PA/AP · Rt pediatric wrist radiograph · 9.4y M · acquired on Siemens —

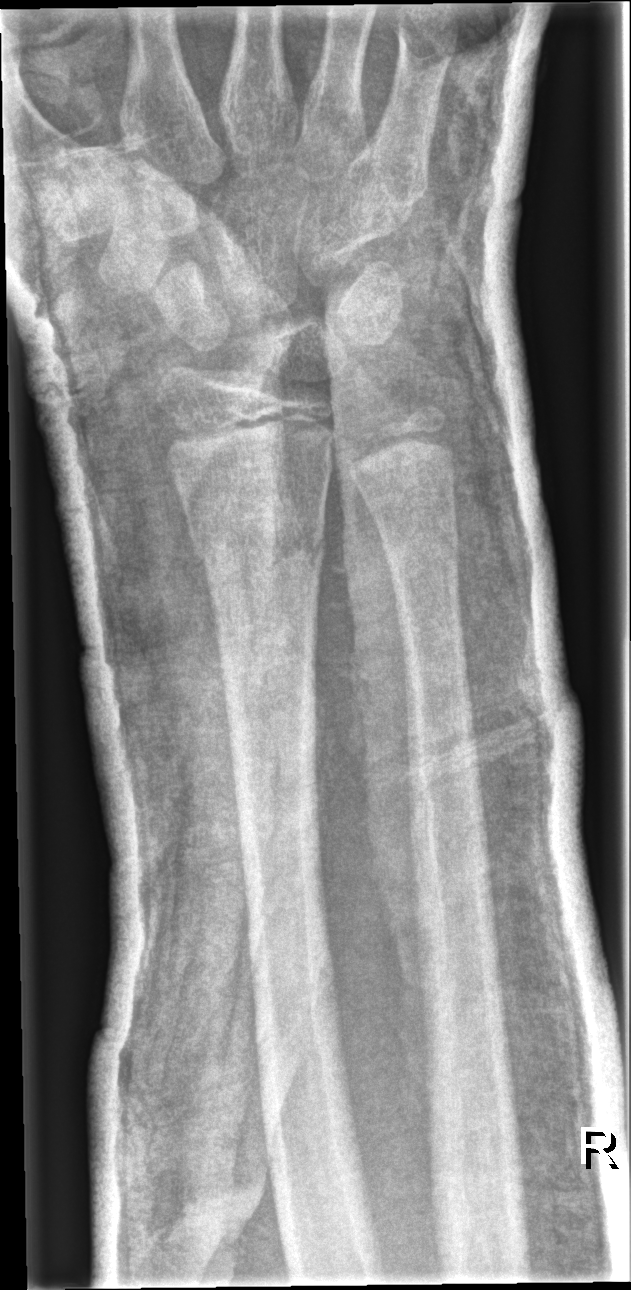

Fx: bbox(186, 517, 330, 575)